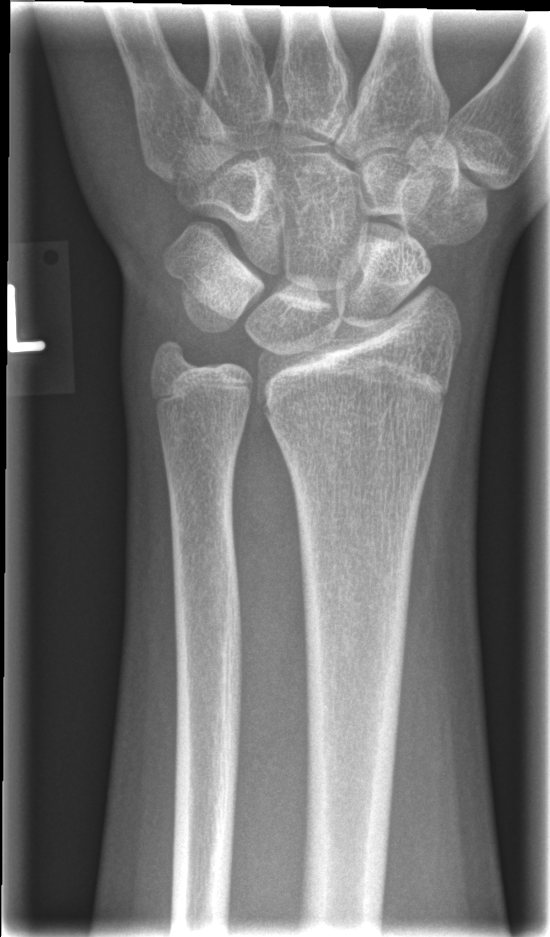 L pediatric wrist radiograph; AP view; age 15.7 y, female
FINDINGS: No Fx annotated.